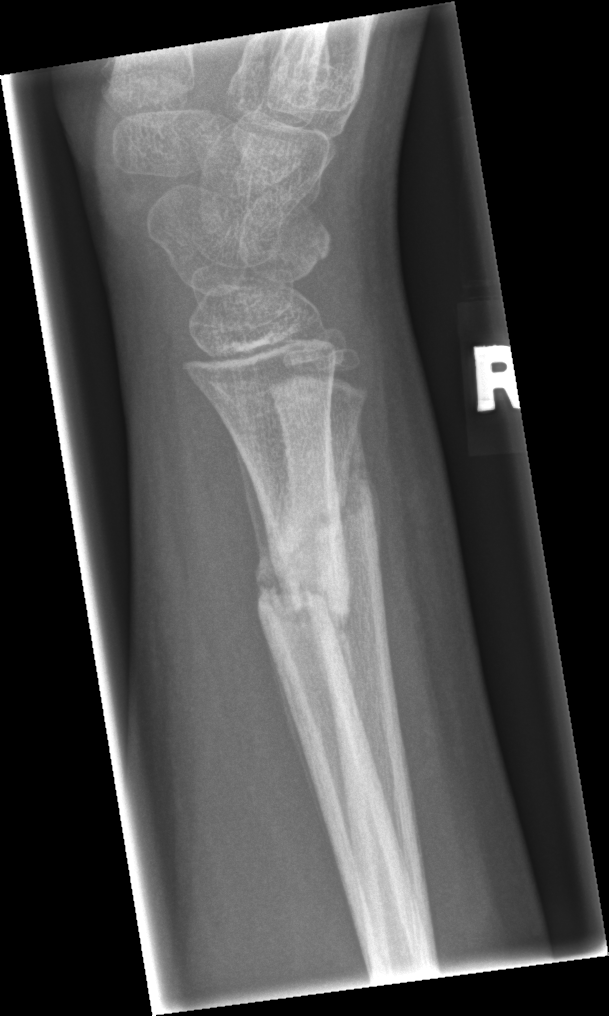

Lateral view · Rt wrist XR.
• Two Fx at <281,462>-<393,607>, <253,505>-<359,647>.
• Periosteal thickening identified at <233,434>-<286,609> <333,414>-<383,562>.